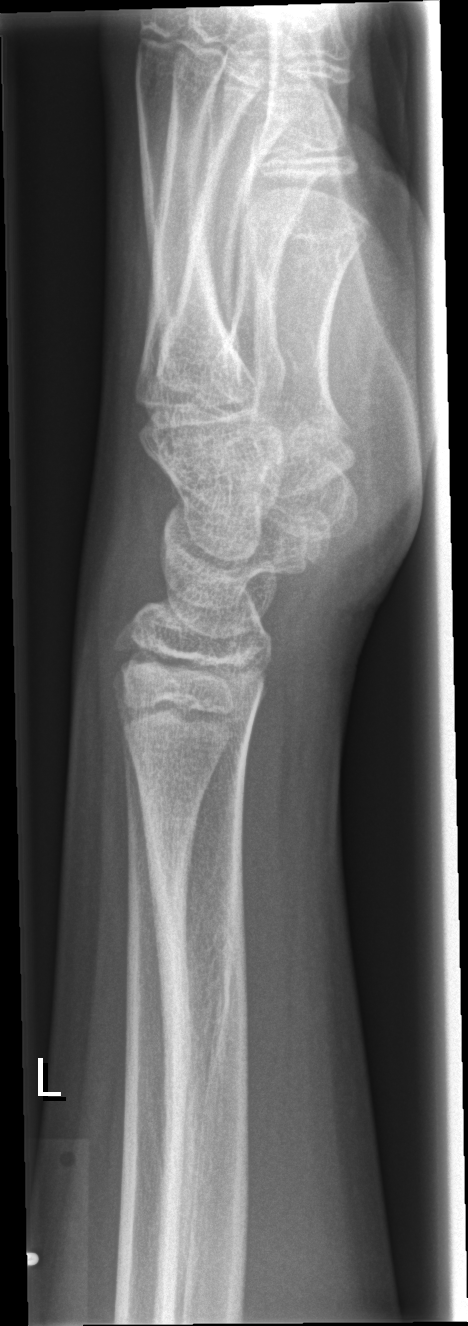
Lat projection, left wrist pediatric wrist radiograph.
FINDINGS — Fx: 142,817,258,1115.